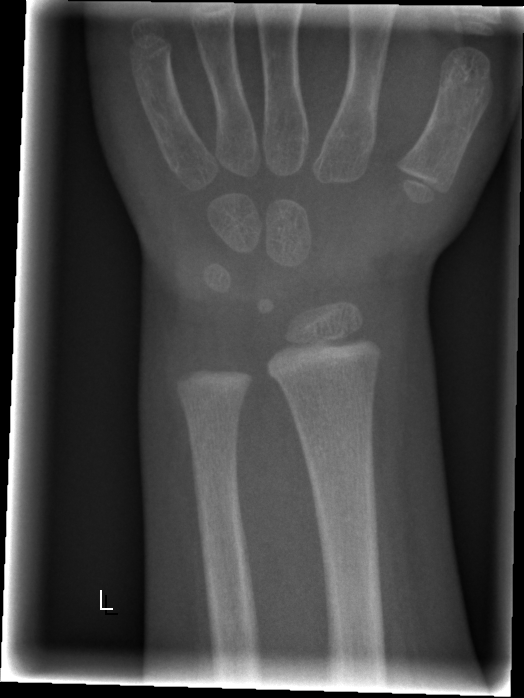
L plain radiograph of the wrist, posteroanterior, girl, 2.8 yo, index exam
fracture: none labeled